Frontal, right wrist plain radiograph of the wrist, female, 4.6 yo, initial study —
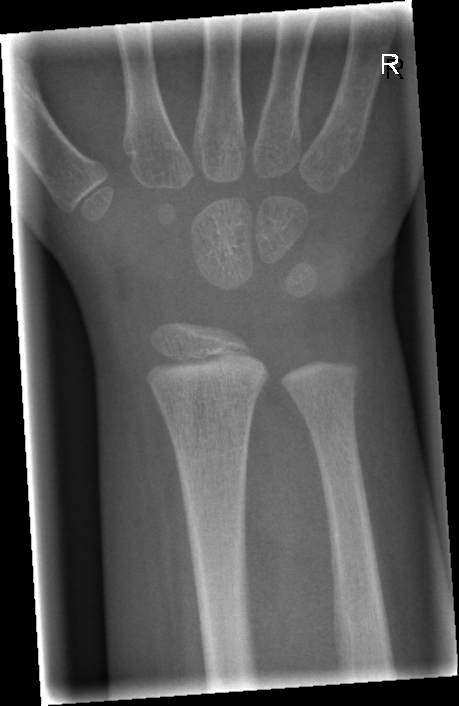
Findings: No fracture bounding box.